Left wrist plain radiograph of the wrist · lat projection · male, 17.4 yo
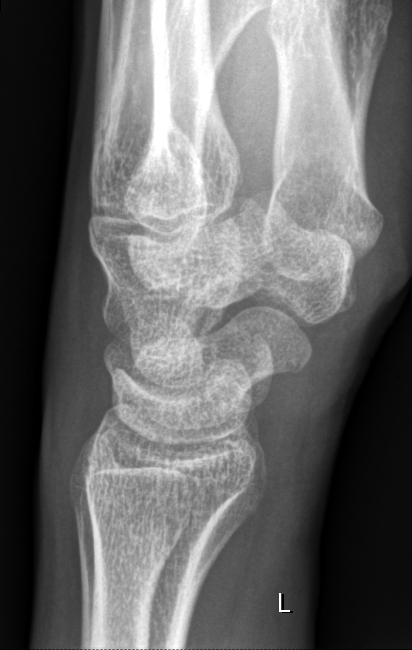 * No Fx annotated.